PA/AP | Rt wrist radiograph.

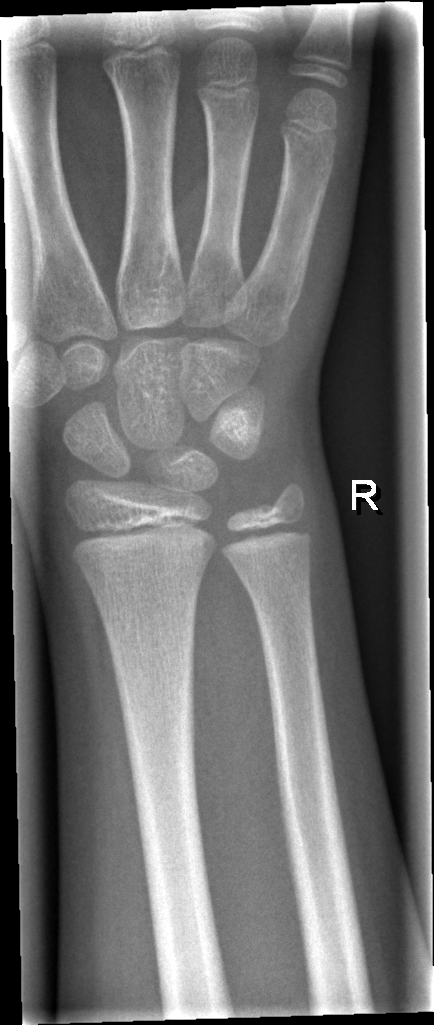 • Fracture: none labeled.